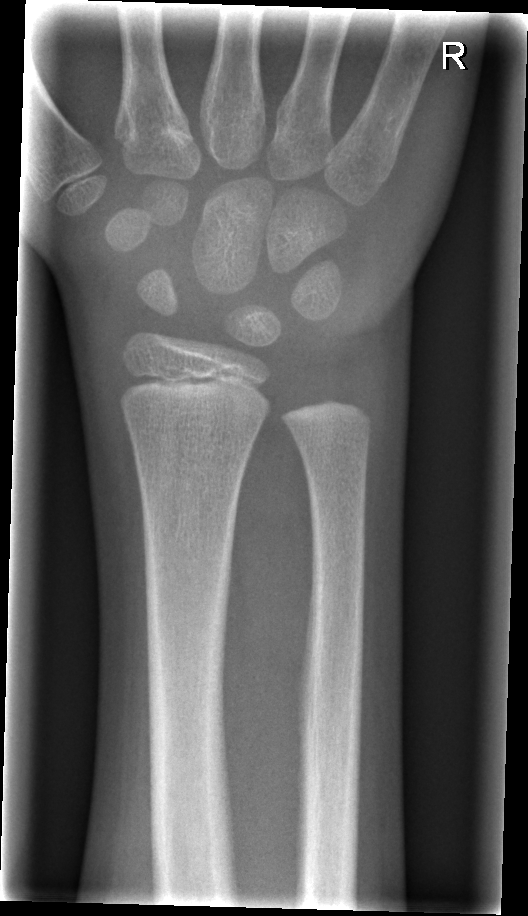
R wrist radiograph; PA/AP; 8.1y F; Siemens.
Fracture = none labeled